Lat view | left wrist radiograph | detector: Siemens:

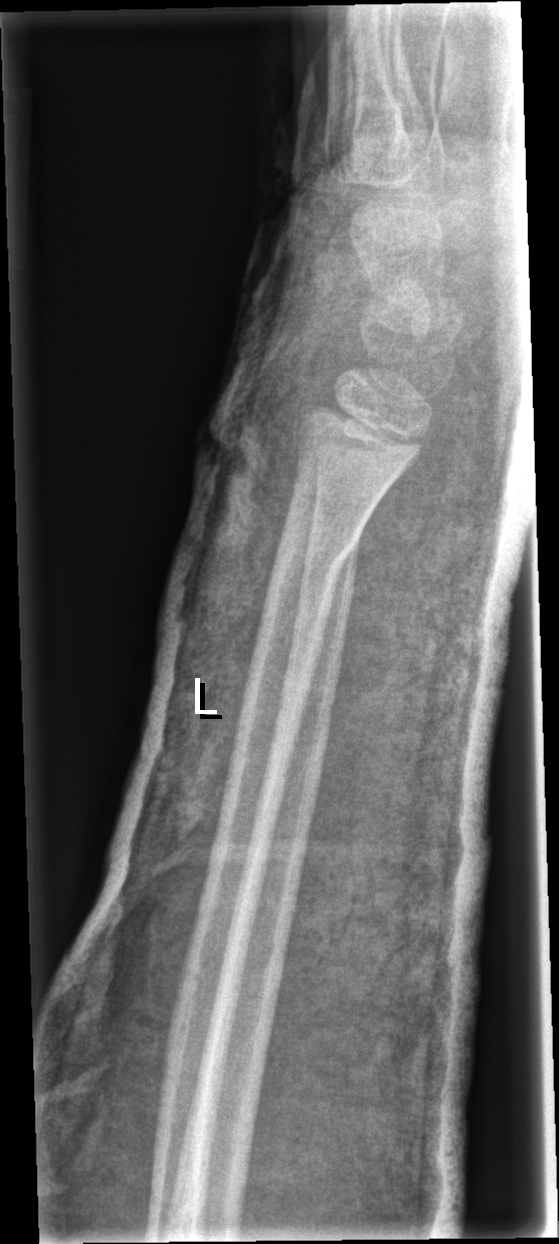

Boxes as x1,y1,x2,y2 (top-left / bottom-right, pixel units). Fx — bbox(267, 522, 364, 579).